Lateral · right wrist X-ray · age 16.7 y, female · presentation radiograph · 71.6 mm image width:
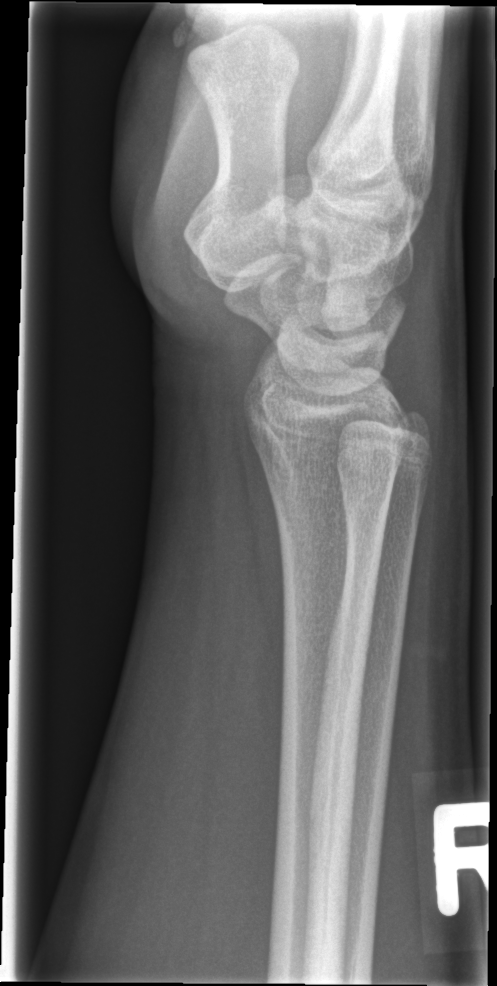

* Fx: none.